Posteroanterior projection | Lt wrist radiograph | index exam:
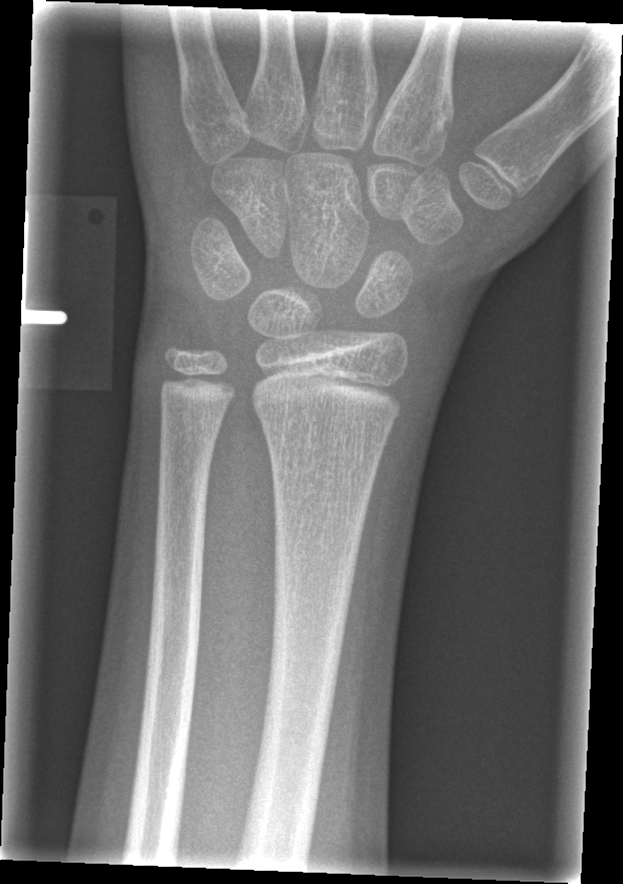

{"fracture": "none labeled"}